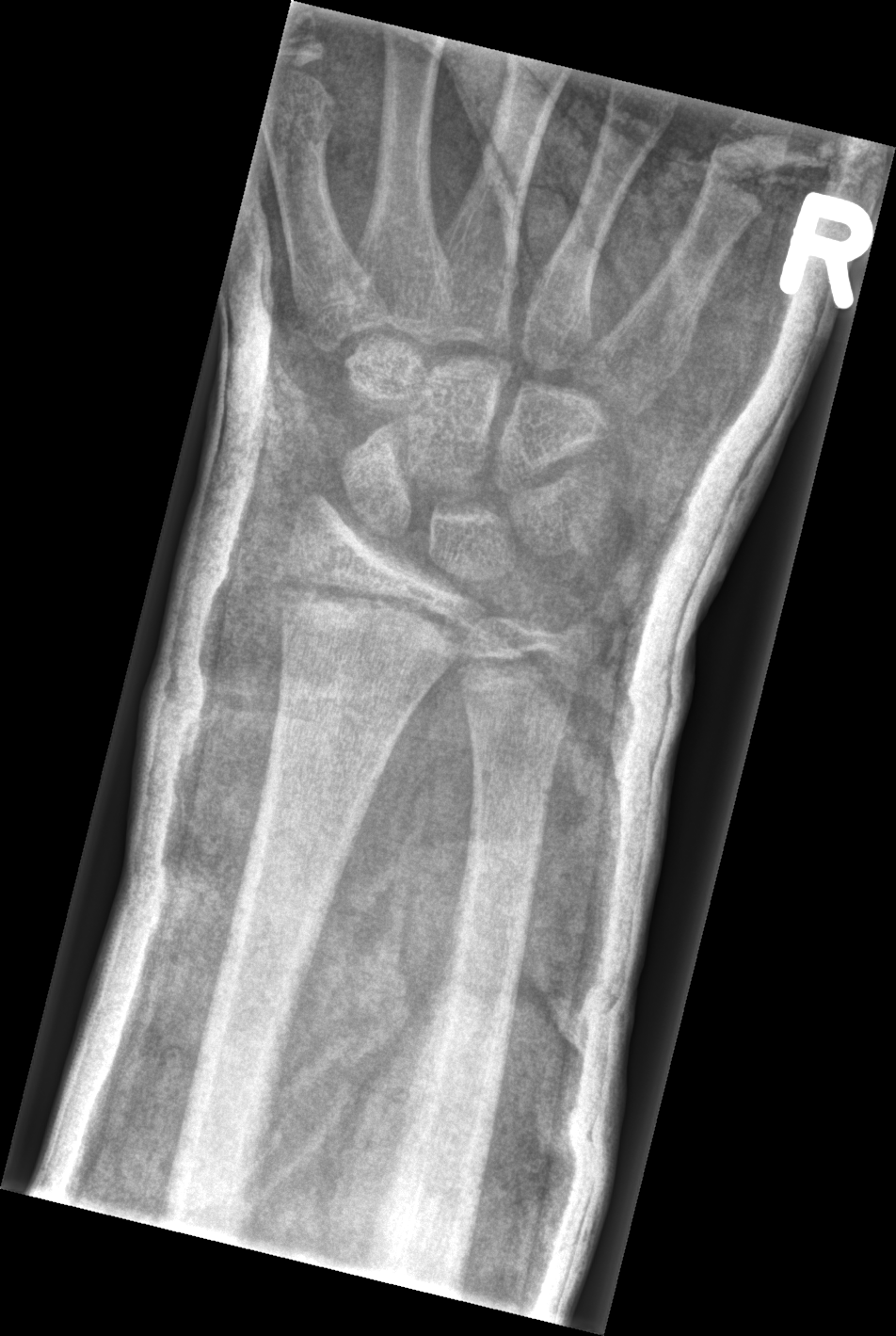
Frontal projection · Rt wrist XR · subsequent exam —
Findings: Fracture: present but not clearly seen in this view.